Lat view · left pediatric wrist radiograph · age 11.5 y, girl · 74.6 mm image width: 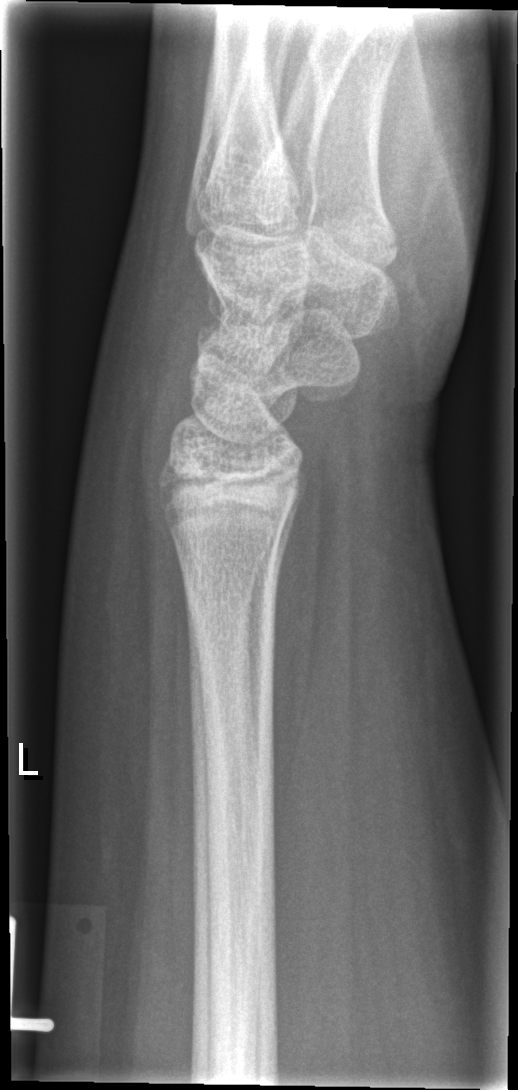 No fracture labeled.